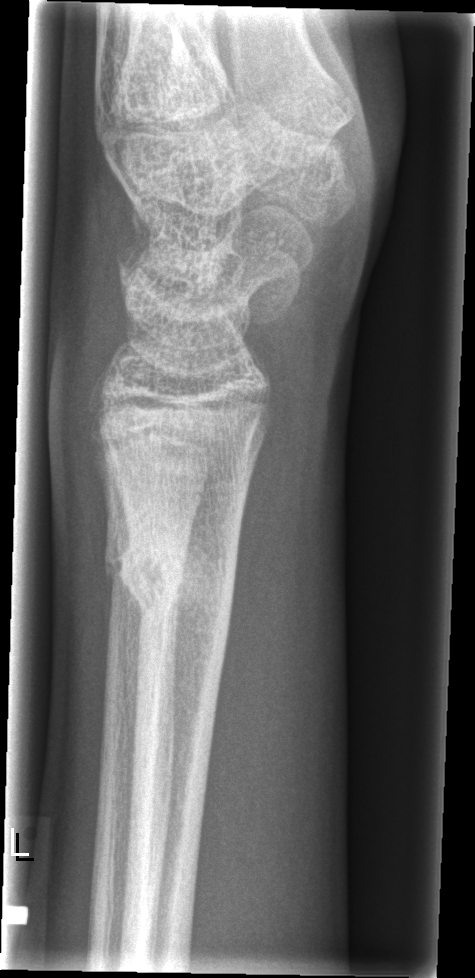 Left wrist plain film, lat view, detector: Siemens —
(pixel coordinates, top-left origin, xyxy)
Q: Any fracture seen?
A: One bone fracture at 99 520 242 641
Q: AO code?
A: AO code 23-M/2.1
Q: Is there osteopenia?
A: Reduced bone mineral density